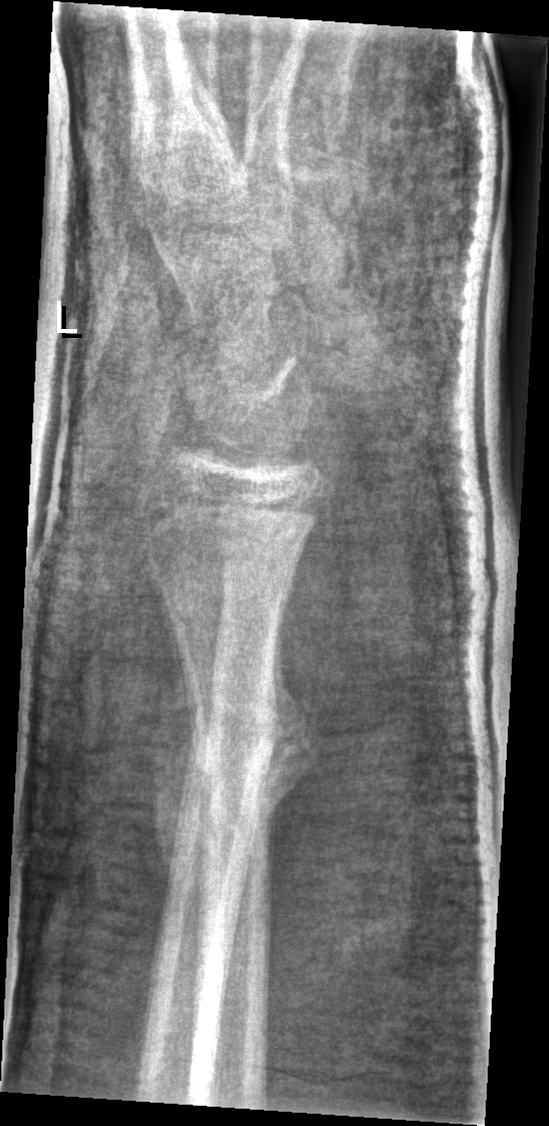 Lat · L wrist plain film · 13.5-year-old boy · cast present:
- Periosteal reaction: (left=231, top=573, right=321, bottom=933); (left=149, top=591, right=200, bottom=889).
- Fracture — (left=145, top=659, right=320, bottom=876).
- AO/OTA classification: 23r-M/3.1; 23u-M/2.1.